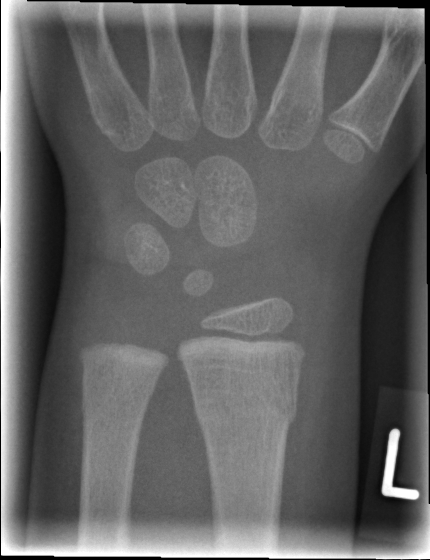
AP view · left wrist radiograph · female, 3.7 yo · detector: Siemens · 61.9 mm image width.
AO/OTA classification: 23-M/2.1.
Bone fracture identified at [x1=189, y1=377, x2=302, y2=435], [x1=77, y1=378, x2=156, y2=427].